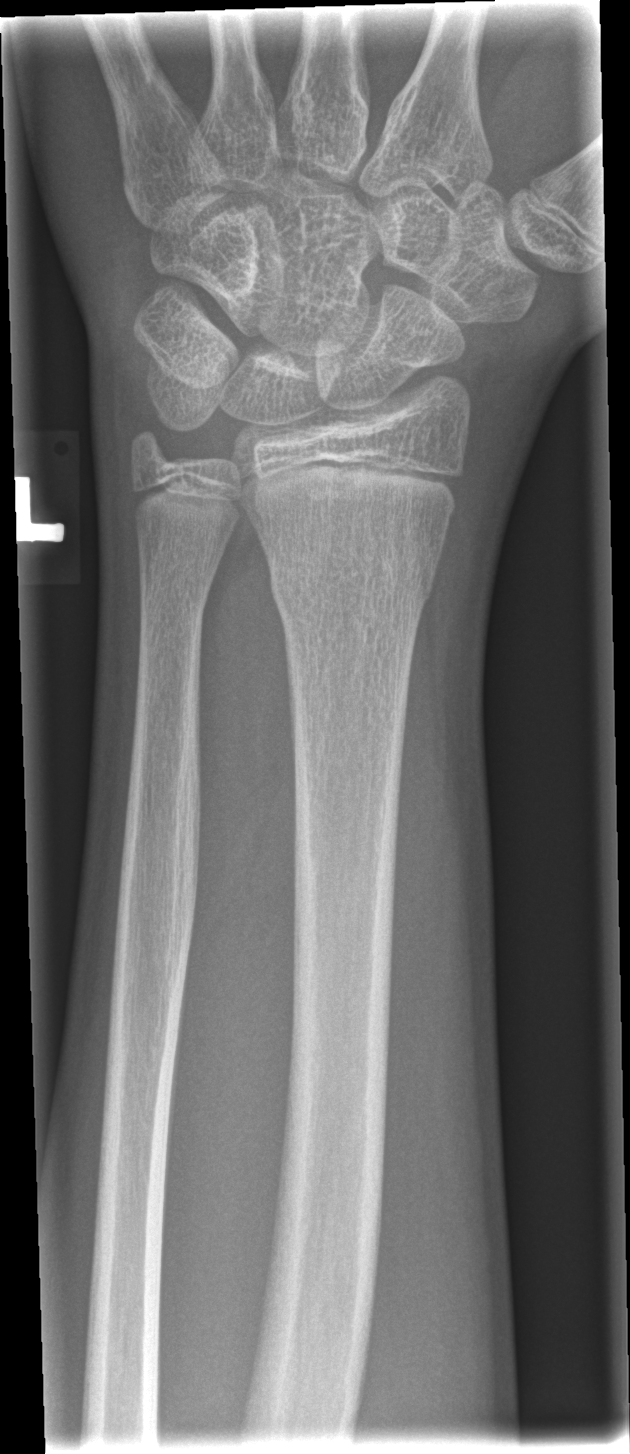

PA projection · left wrist X-ray.
FINDINGS: (boxes as x1,y1,x2,y2 (top-left / bottom-right, pixel units)) Fracture identified at (262, 527, 447, 635). Fracture classified AO/OTA 23r-M/2.1.